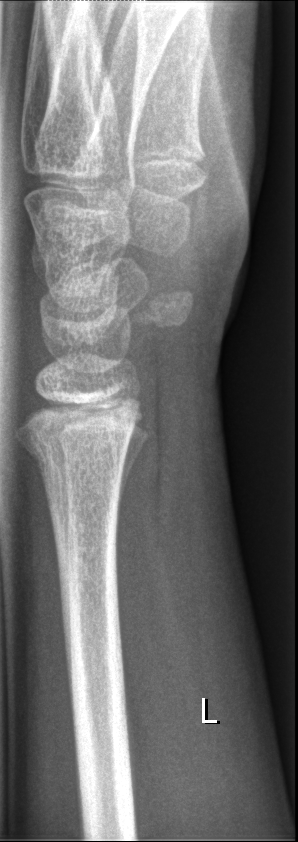 Lateral | L wrist X-ray | index exam | 298 x 842 px
Bone fracture: 12,418,139,481.